Left pediatric wrist radiograph; lat view; Siemens —
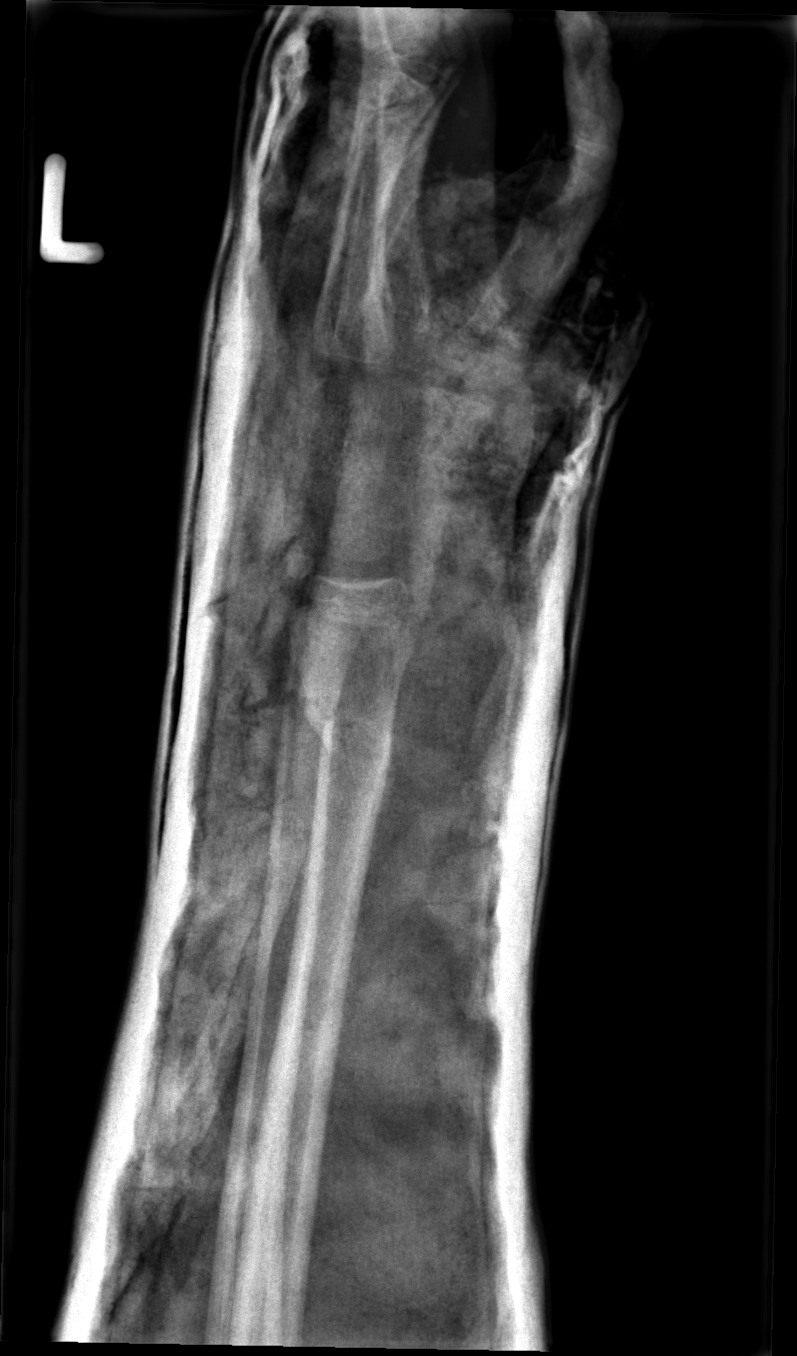

(pixel coordinates, top-left origin, xyxy)
Bone fracture = 1 @ [x1=291, y1=669, x2=403, y2=797]
AO code = 23-M/3.1